Right wrist plain radiograph of the wrist, AP view, presentation radiograph, image 56.6 mm wide
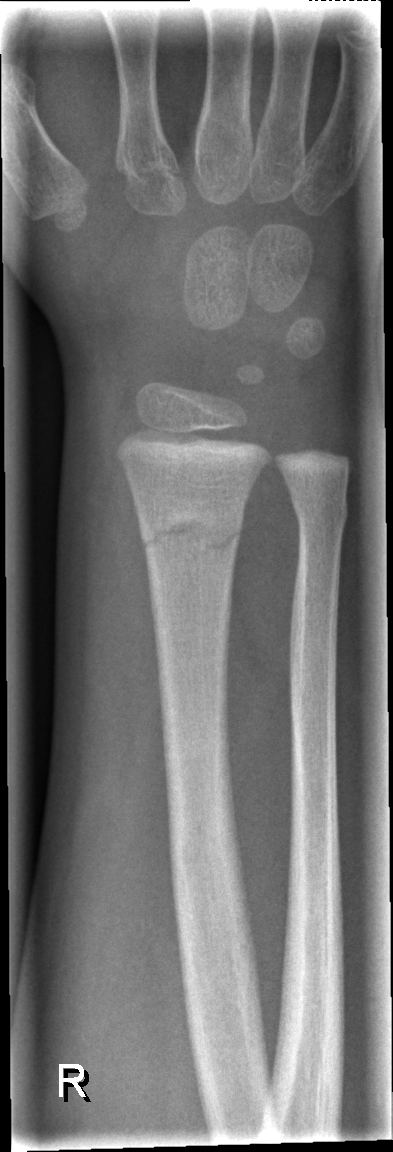 Findings: (pixel coordinates, top-left origin, xyxy) AO code 23r-M/3.1; 23u-M/2.1. Bone fracture identified at [137, 500, 250, 563], [286, 489, 351, 535].